Posteroanterior view, R wrist X-ray — 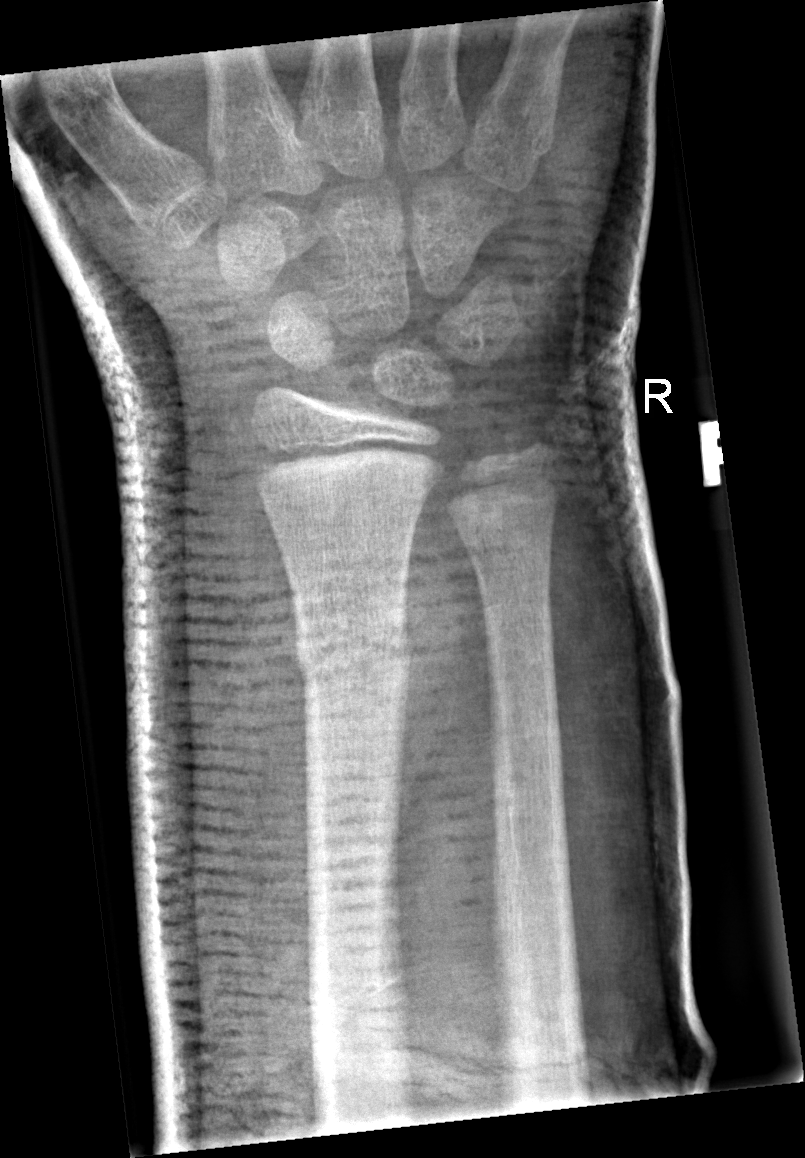

(bounding boxes in image-pixel xyxy)
bone fracture = 1 @ <287,615>-<417,694>
AO classification = 23r-M/3.1